Posteroanterior projection · left wrist radiograph · imaged through cast:
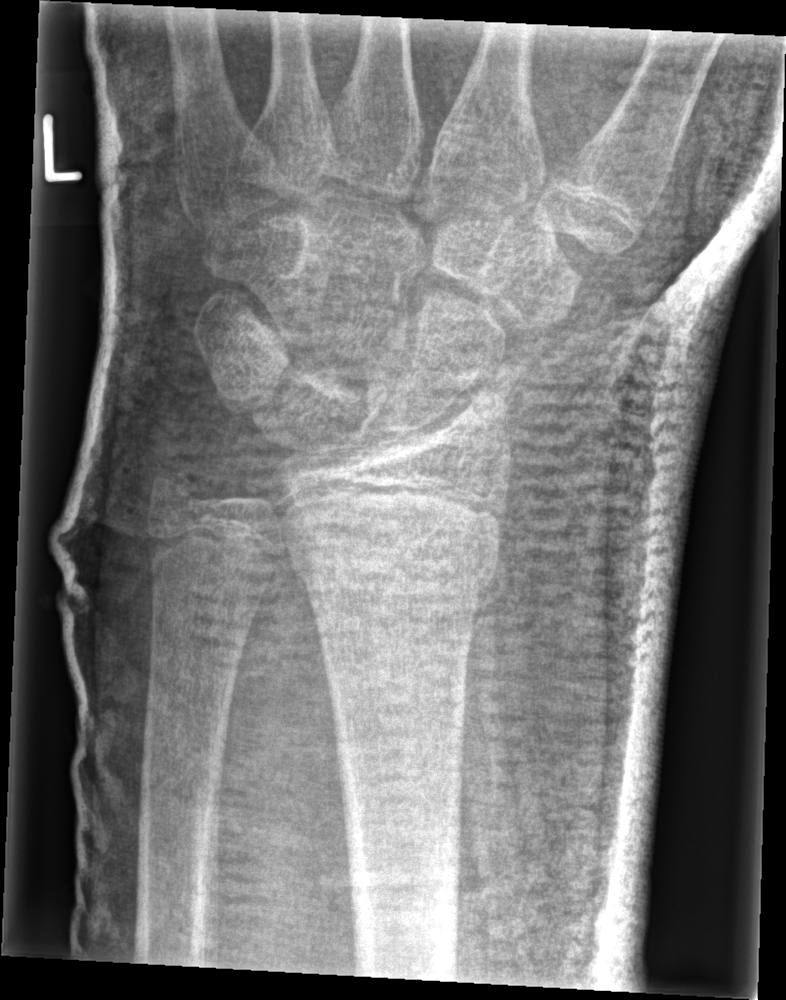

AO/OTA classification: 23r-M/3.1; 23u-E/7. Fx — 285 517 502 606 | 142 457 208 517.